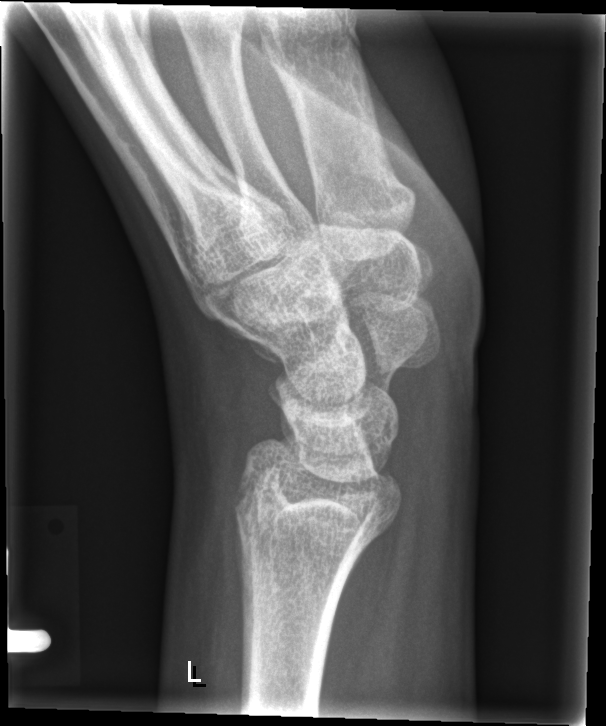 Lateral view | L plain radiograph of the wrist | pediatric patient (female, age 17.3) | Siemens | 87.3 mm image width —
- Fx: none.